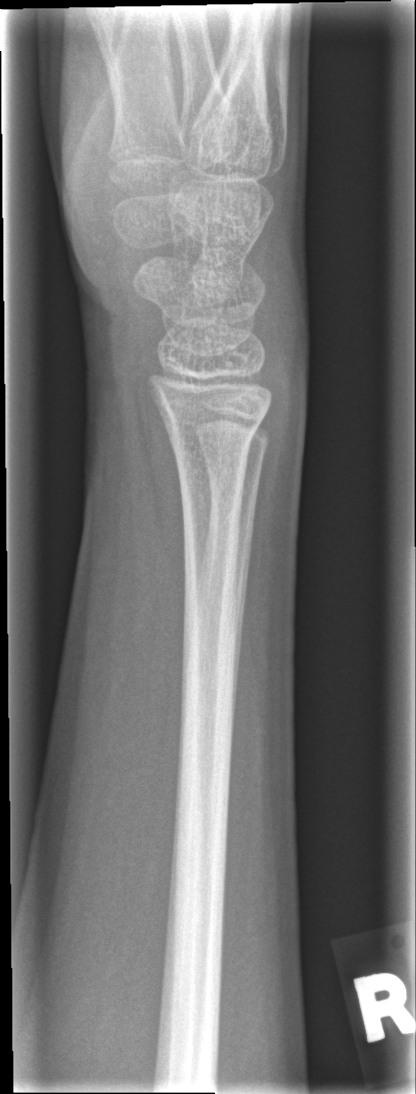

R plain radiograph of the wrist, lat, 10.5y F —
fracture: [x1=161, y1=402, x2=271, y2=467]